R plain radiograph of the wrist; frontal view; age 11.8 y, girl; follow-up study — 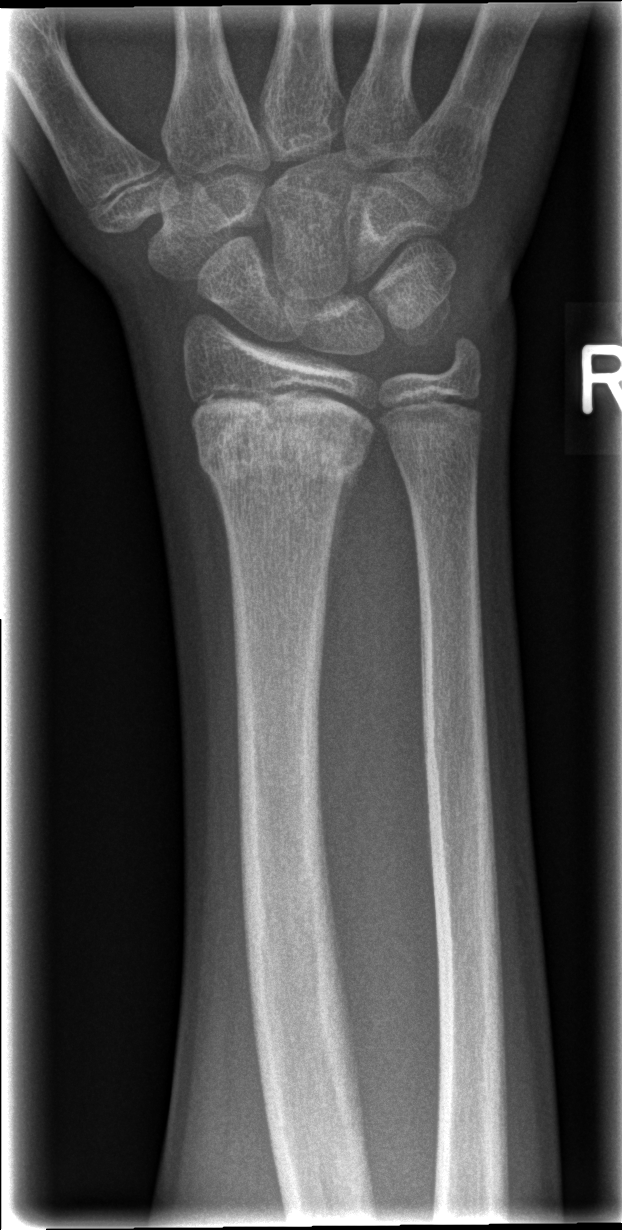 One periosteal new bone at bbox(324, 455, 366, 630). Fracture identified at bbox(188, 408, 377, 493).